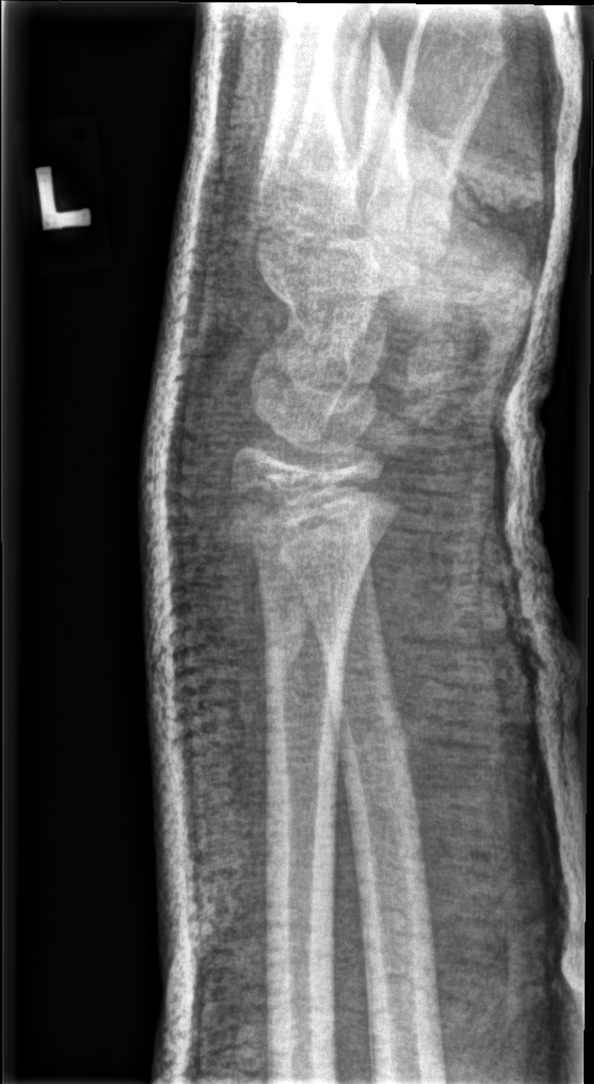 Lt wrist X-ray · lat view · pediatric patient (male, age 11.7) · cast present · 85.5 mm image width:
(bounding boxes in image-pixel xyxy)
AO classification: 23r-E/2.1
Fracture: [221, 471, 404, 569]